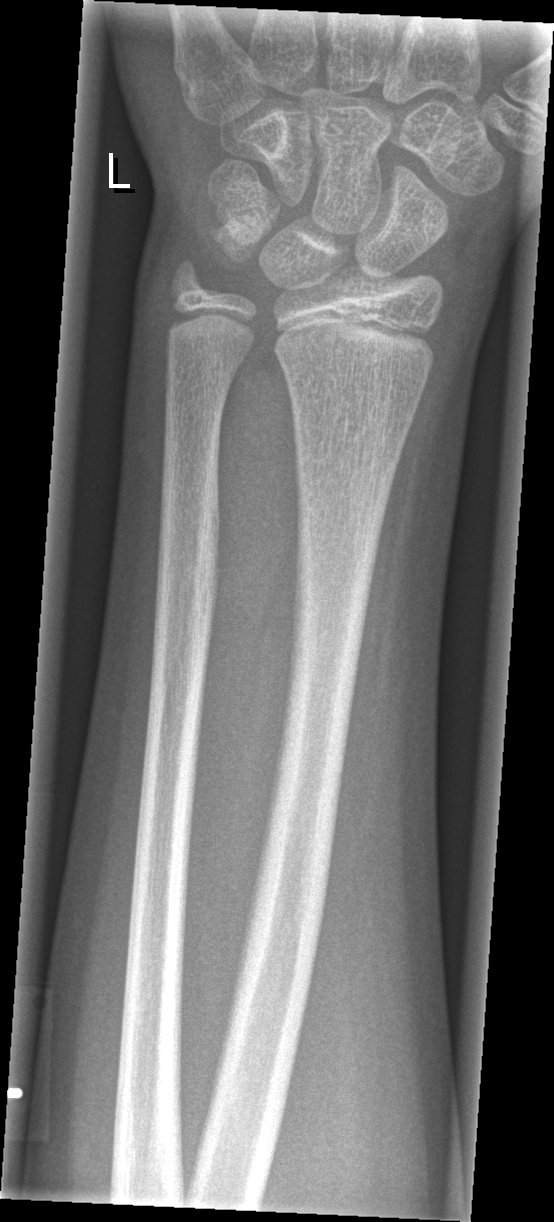

Posteroanterior, Lt pediatric wrist radiograph, pediatric patient (girl, age 9.8), detector: Siemens
- No fracture annotation.